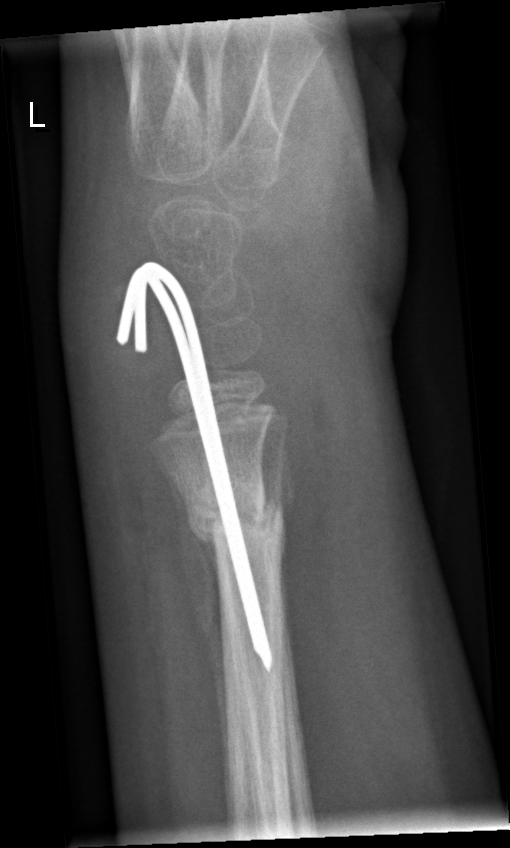 L wrist XR | lat | pediatric patient (boy, age 7.7) | image size 510x848:
AO code 23-M/3.1.
Metallic hardware identified at bbox(116, 263, 274, 673).
Bone fracture: bbox(187, 495, 290, 557).